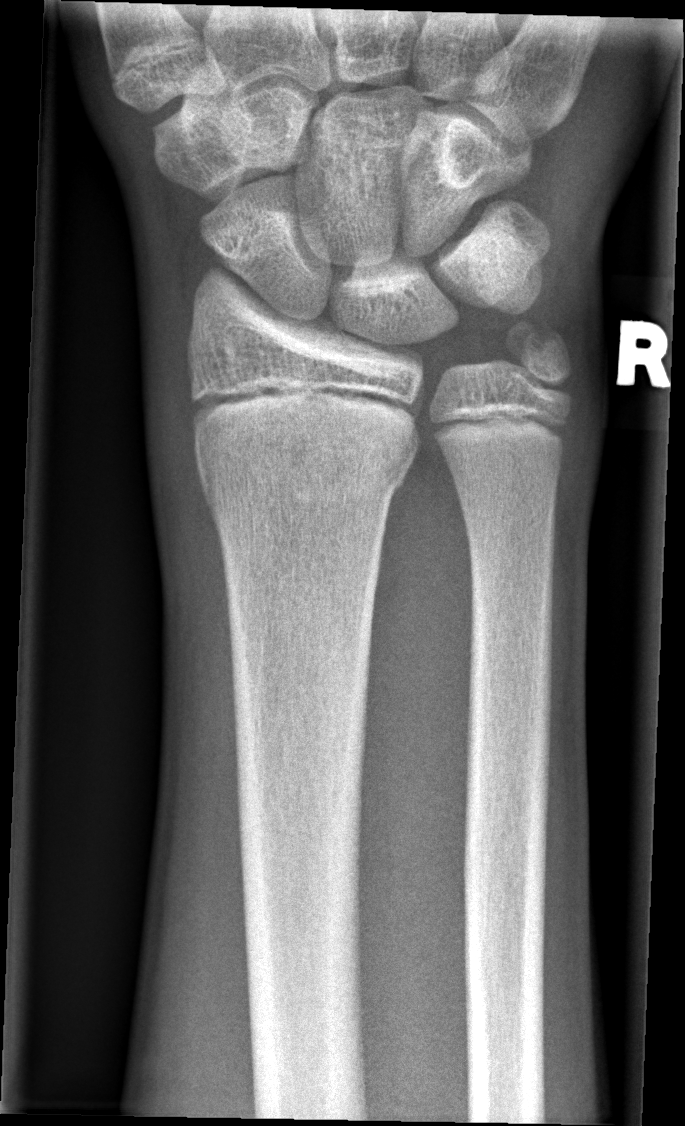 Right wrist XR · AP · pediatric patient (male, age 14):
Findings: Bone fractures — <191,415>-<418,516> <499,313>-<579,406>.